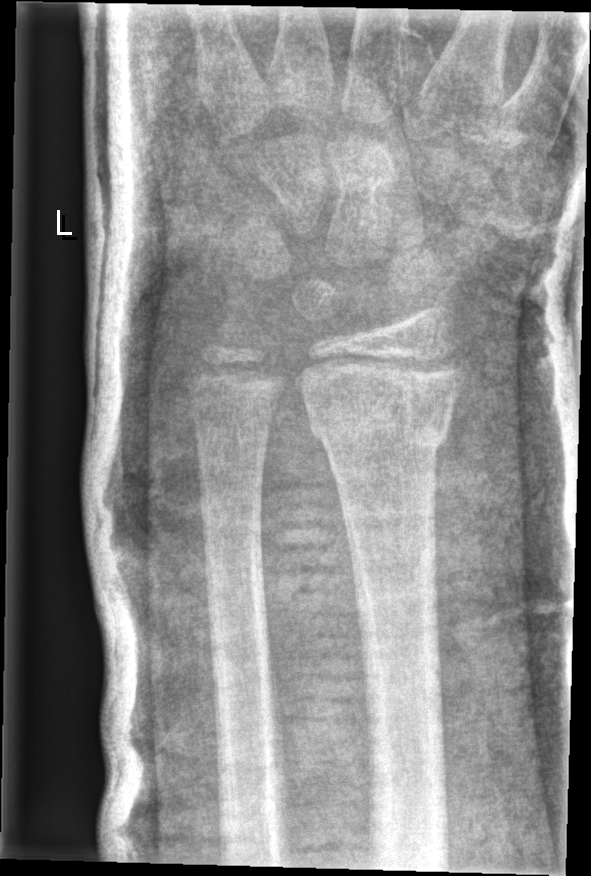 Lt plain radiograph of the wrist · PA · follow-up —
Findings: (bounding boxes in image-pixel xyxy) One bone fracture at [301, 367, 461, 455]. Fracture classified AO/OTA 23r-M/3.1.